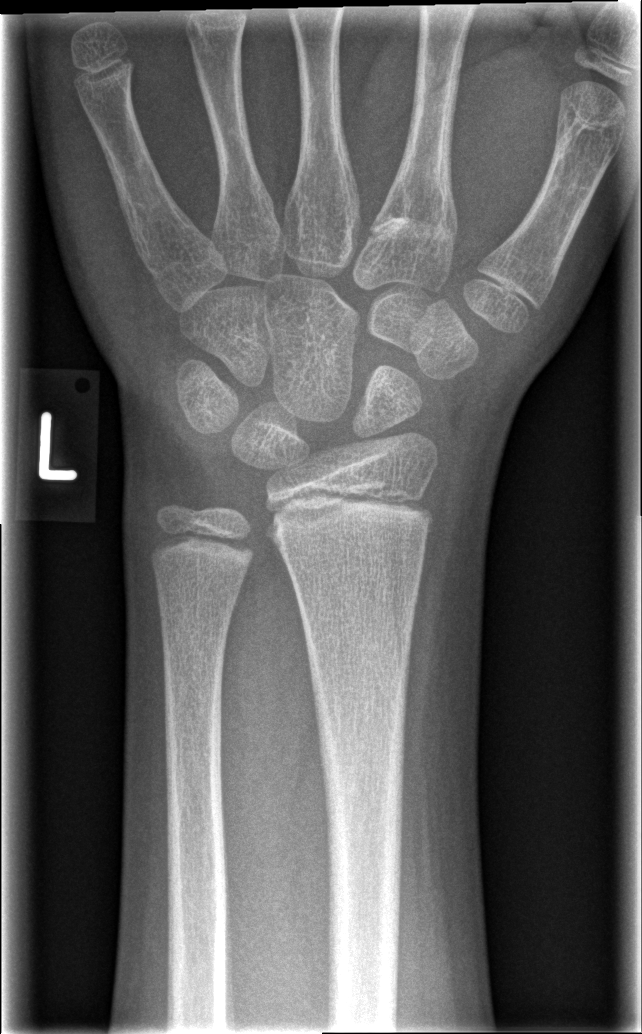

Posteroanterior view; left wrist pediatric wrist radiograph; age 10.3 y, boy; detector: Siemens:
Q: Fracture present?
A: No fracture bounding box